Frontal view | Lt wrist radiograph | in cast.
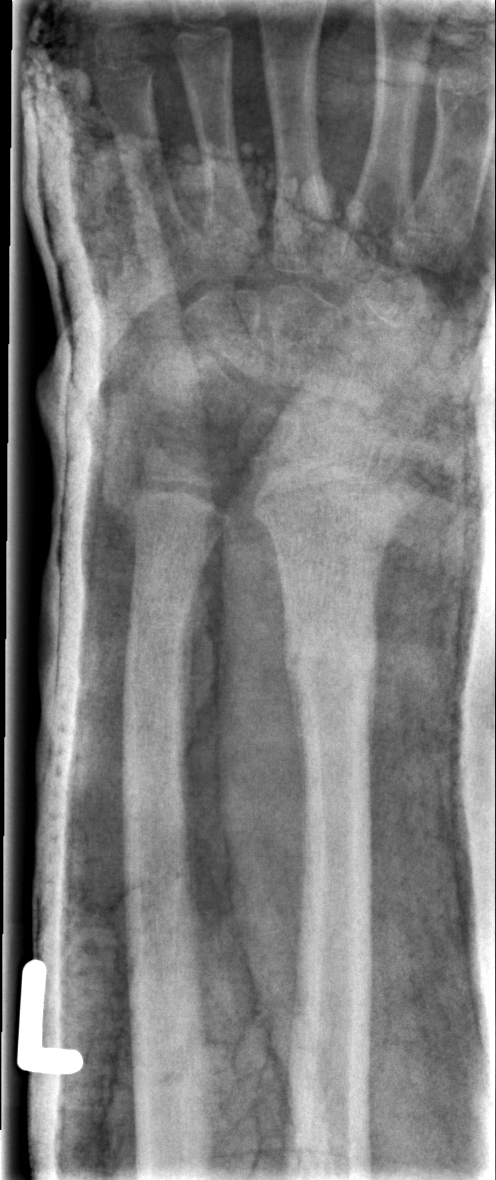

FINDINGS: (pixel coordinates, top-left origin, xyxy) Bone fracture: bbox(280, 612, 381, 704); bbox(118, 575, 199, 681).